Right wrist plain film; lat view; 57.3 mm image width — 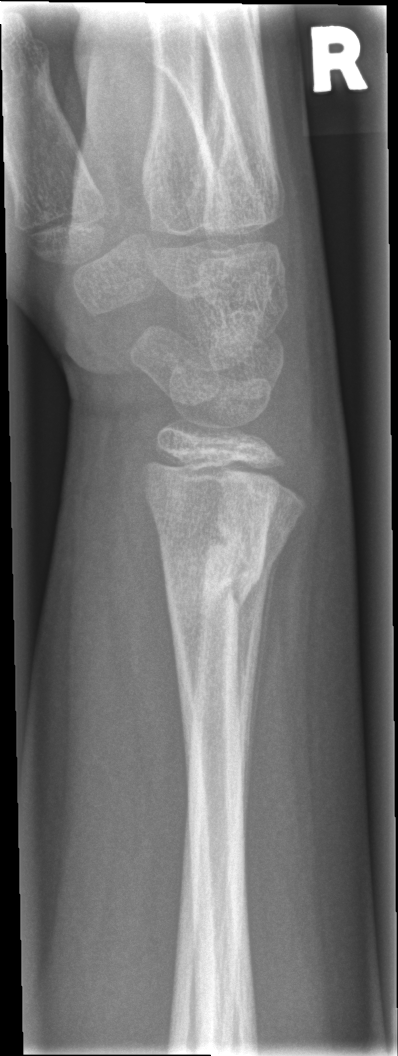

  fracture: (left=163, top=521, right=272, bottom=619), (left=201, top=530, right=295, bottom=577)
  osteopenia: present